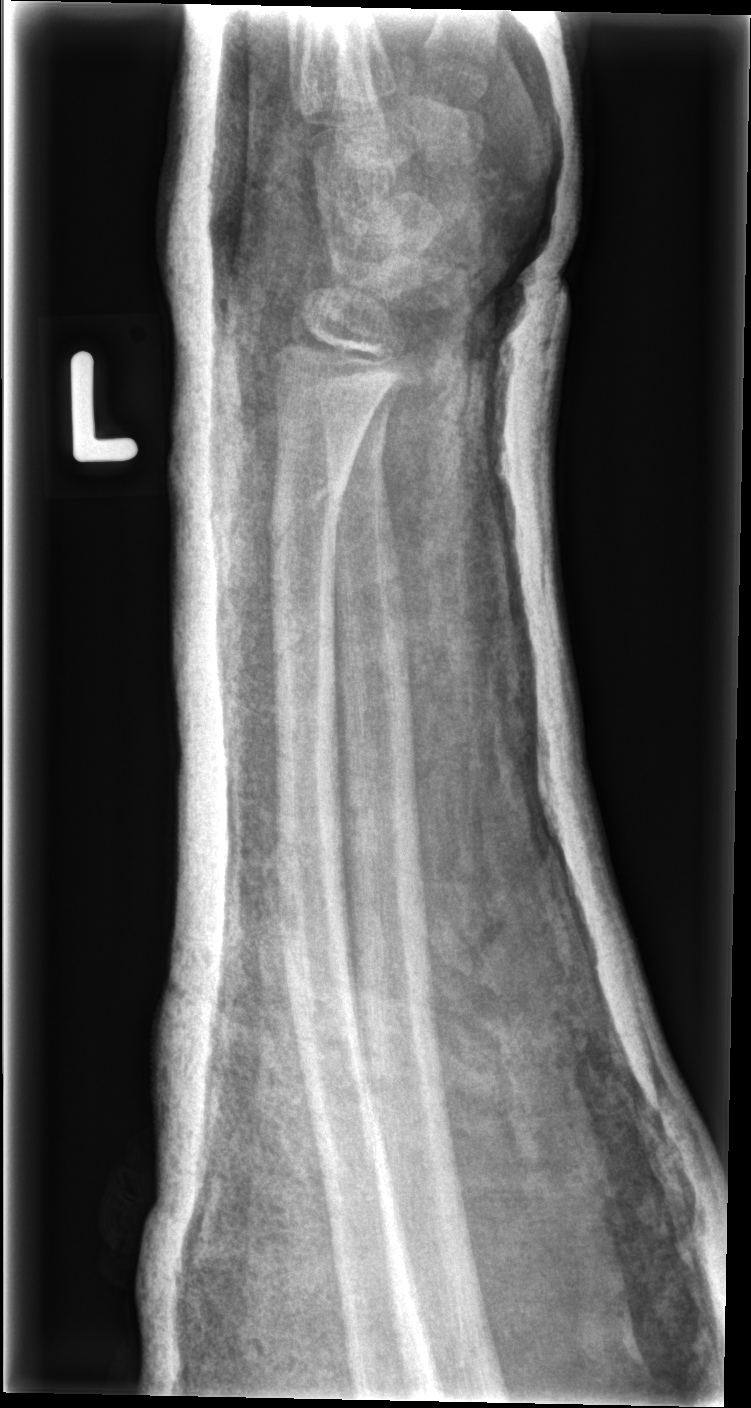 Lateral view · L wrist radiograph · pediatric patient (female, age 7.7) —
FINDINGS — AO/OTA classification: 23-M/2.1. Two fractures at 263 466 351 543; 321 410 391 494.